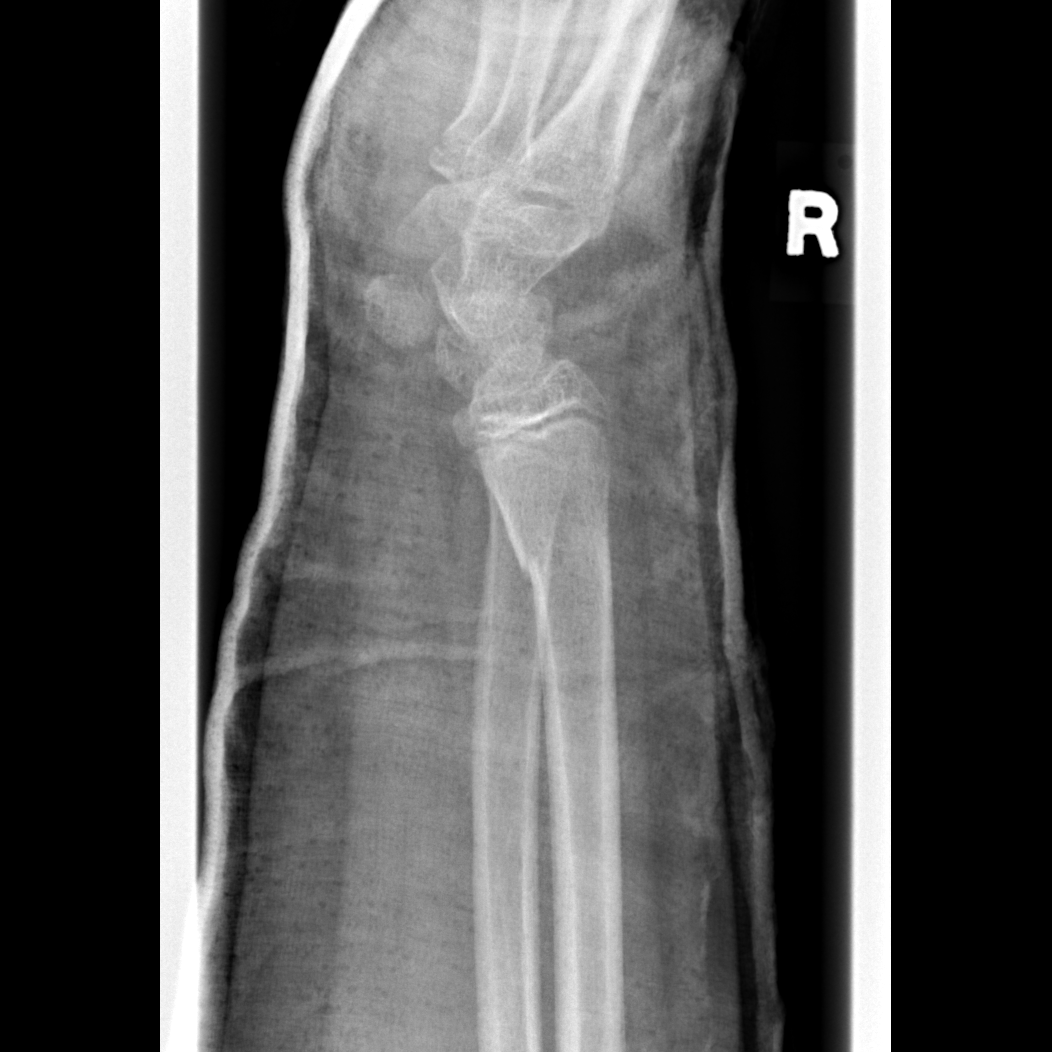
R wrist plain film; lateral projection; detector: Agfa:
(boxes as x1,y1,x2,y2 (top-left / bottom-right, pixel units))
Bone fracture: <511,518>-<617,600>